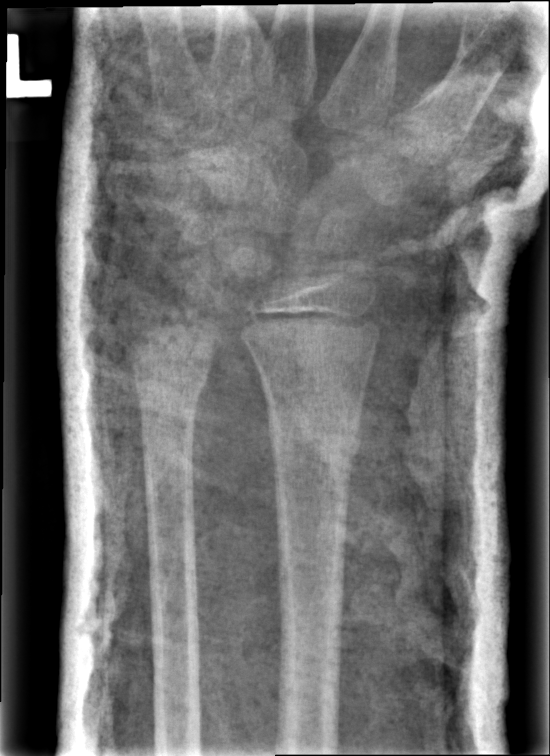 Posteroanterior projection | Lt plain radiograph of the wrist | age 6.6 y, girl | subsequent exam | in cast | 550 by 756 pixels.
(pixel coordinates, top-left origin, xyxy)
AO/OTA: 23r-M/3.1; 23u-M/2.1
Bone fracture: 2 @ 269 406 365 468 | 133 371 208 420